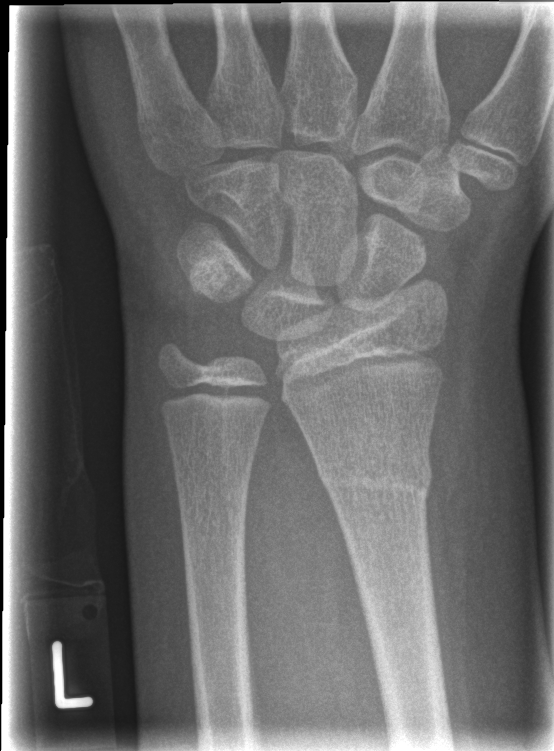 L pediatric wrist radiograph; PA view; Siemens; 79.8 mm image width:
• AO code 23r-M/2.1.
• One Fx at <315,451>-<437,502>.